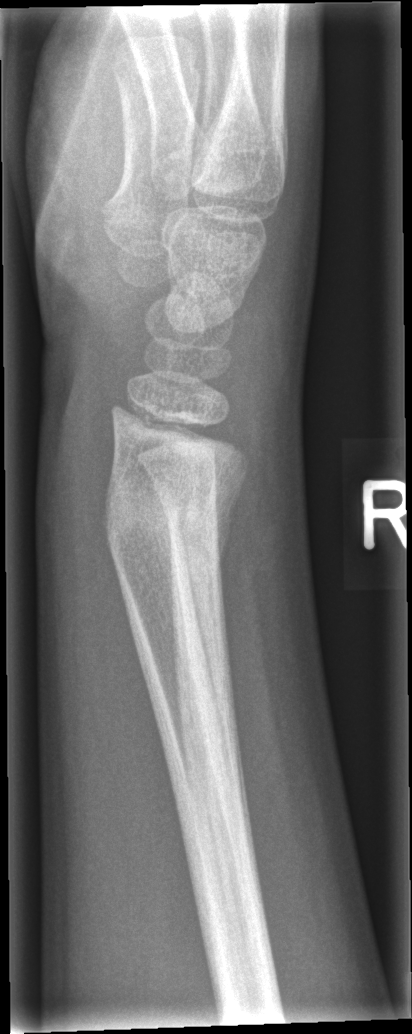
Lat view | Rt wrist plain film —
Q: Any periosteal thickening?
A: One periosteal thickening at [182, 475, 243, 744]
Q: Is there a fracture?
A: One Fx at [102, 461, 235, 570]
Q: What is the AO/OTA classification?
A: AO code 23r-M/3.1